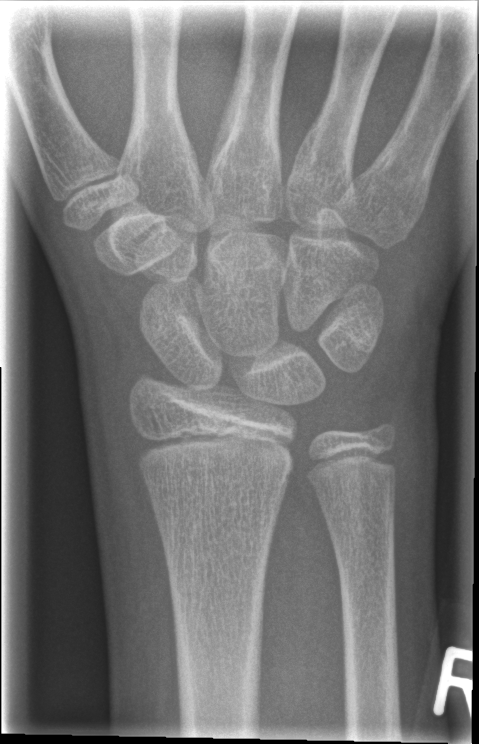 Right wrist plain film, AP projection
No fracture annotation.